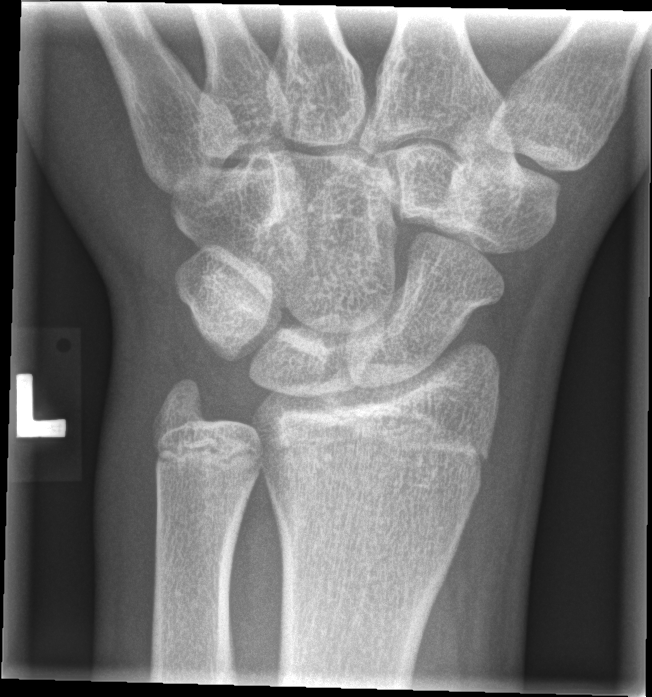
PA view · left wrist plain film · initial study · image 93.9 mm wide · image size 652x697.
Fx: none labeled